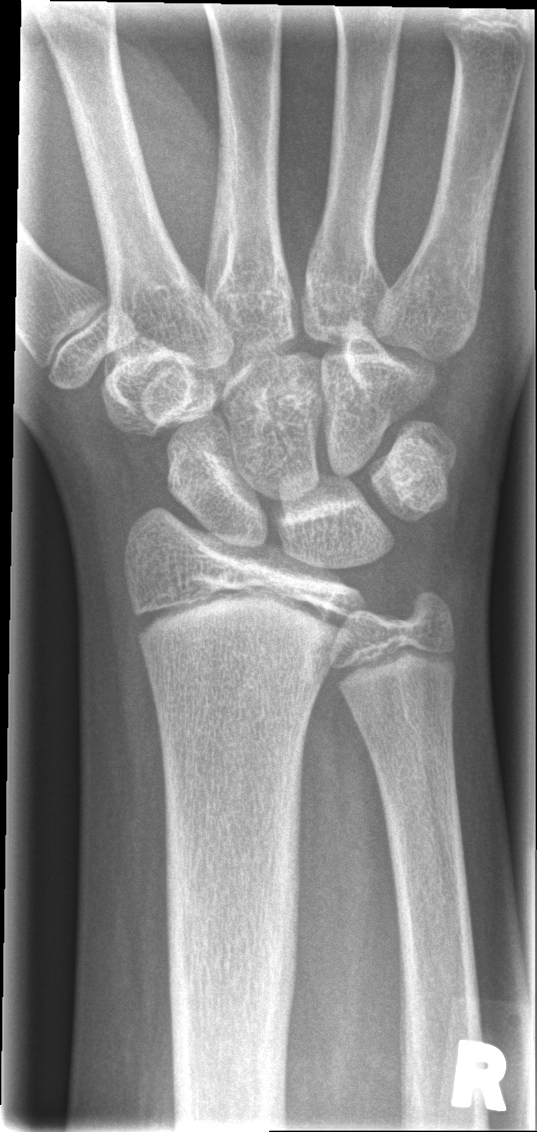

PA | Rt wrist XR | initial study | acquired on Siemens
FINDINGS — No fracture bounding box.